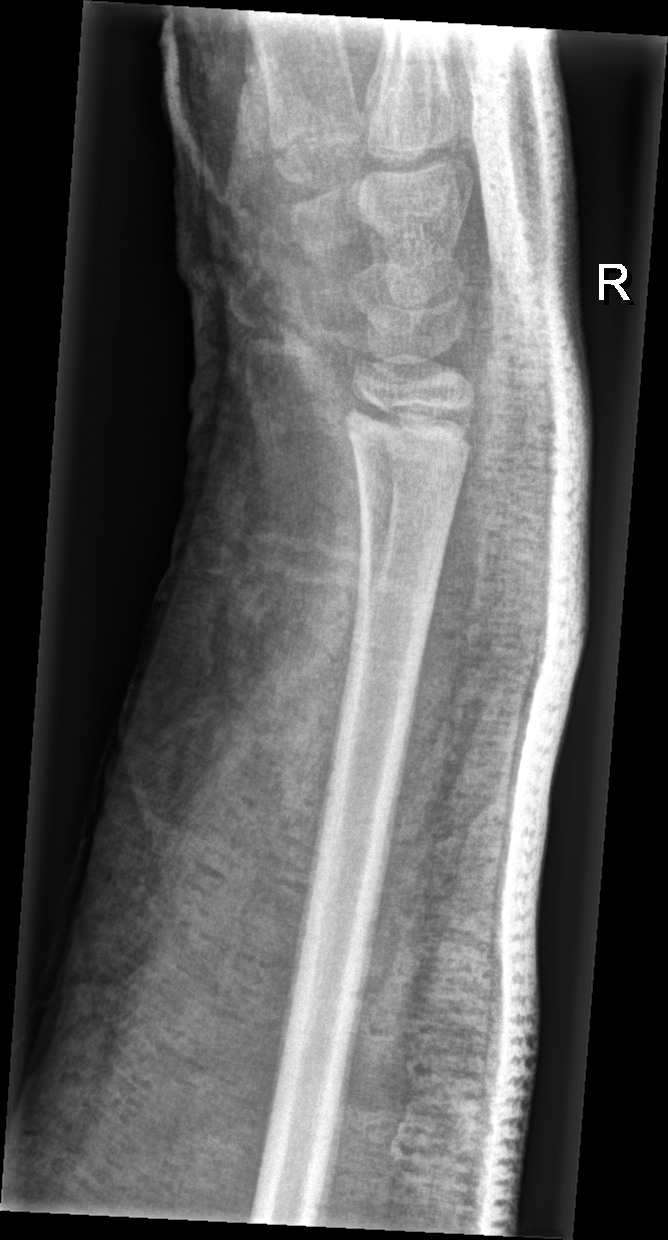 Right wrist radiograph | lat view | age 10.8 y, male | subsequent exam | cast in situ | image width 96.2 mm.
Fx = none labeled